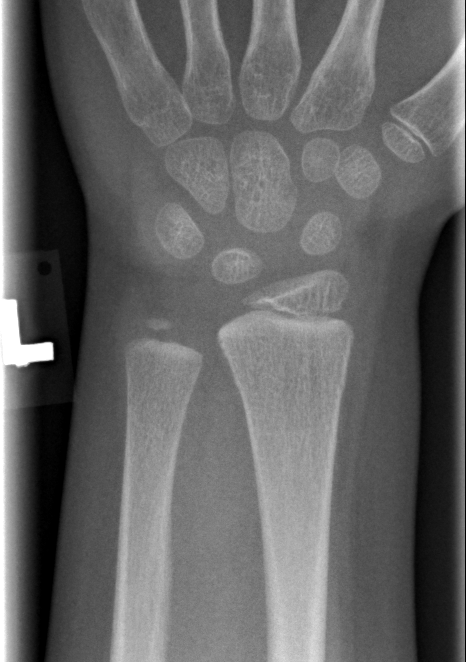
Posteroanterior | L plain radiograph of the wrist | female, 5.9 yo | index exam
Findings: (coordinates are [x1, y1, x2, y2] in image pixels) Fracture — 231,366,348,401. Fracture classified AO/OTA 23r-M/2.1.